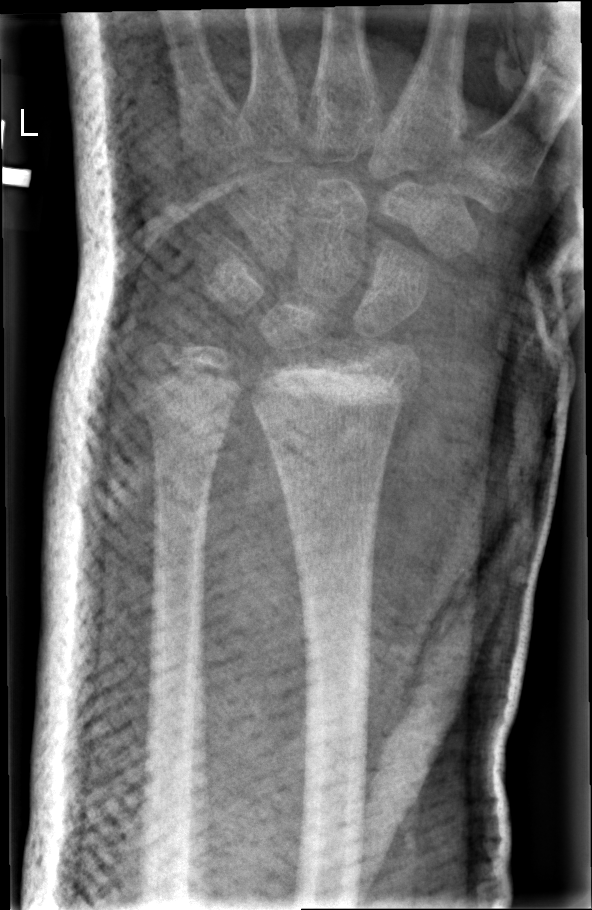 AP projection | left wrist plain film | 8.4-year-old girl | 592x910.
FINDINGS — Fracture — [247, 358, 415, 422].